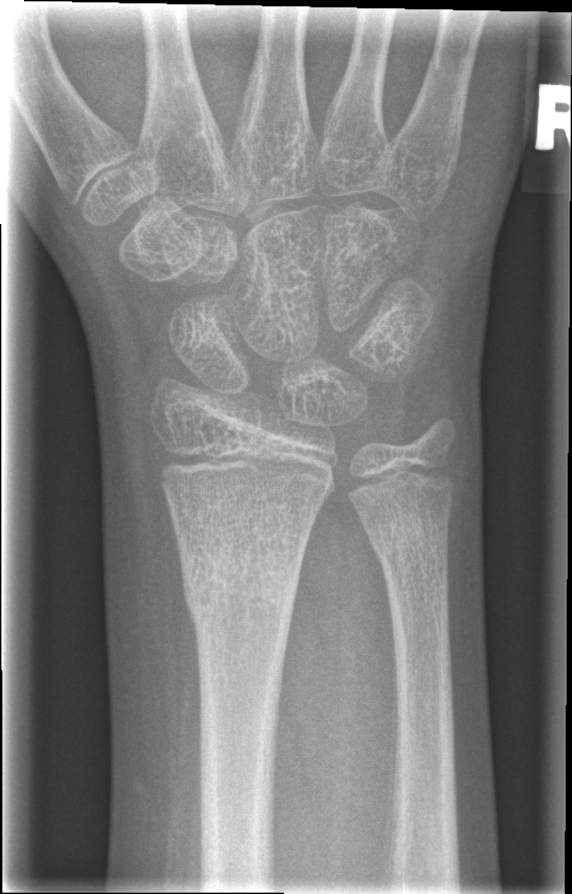 Rt pediatric wrist radiograph · PA · detector: Siemens · image 82.4 mm wide.
  osteopenia: present
  ao: 23-M/2.1
  fracture: 2 @ <177,534>-<306,640> <361,510>-<458,576>